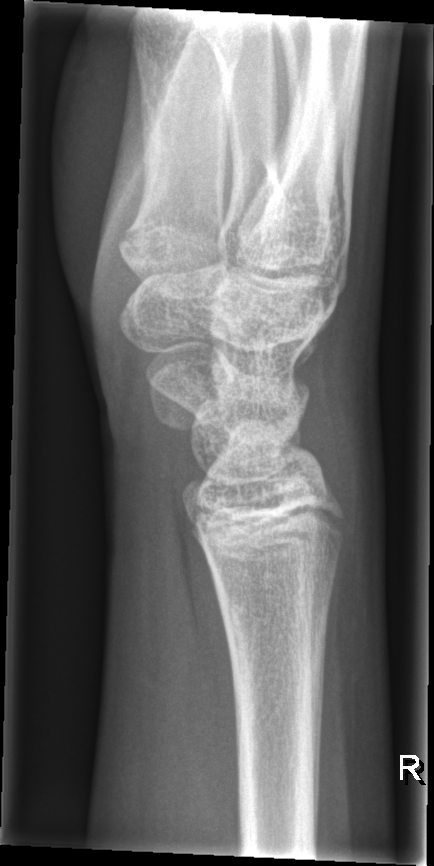 Lateral view · Rt pediatric wrist radiograph · 12.6-year-old female · presentation radiograph:
• No fracture annotation.